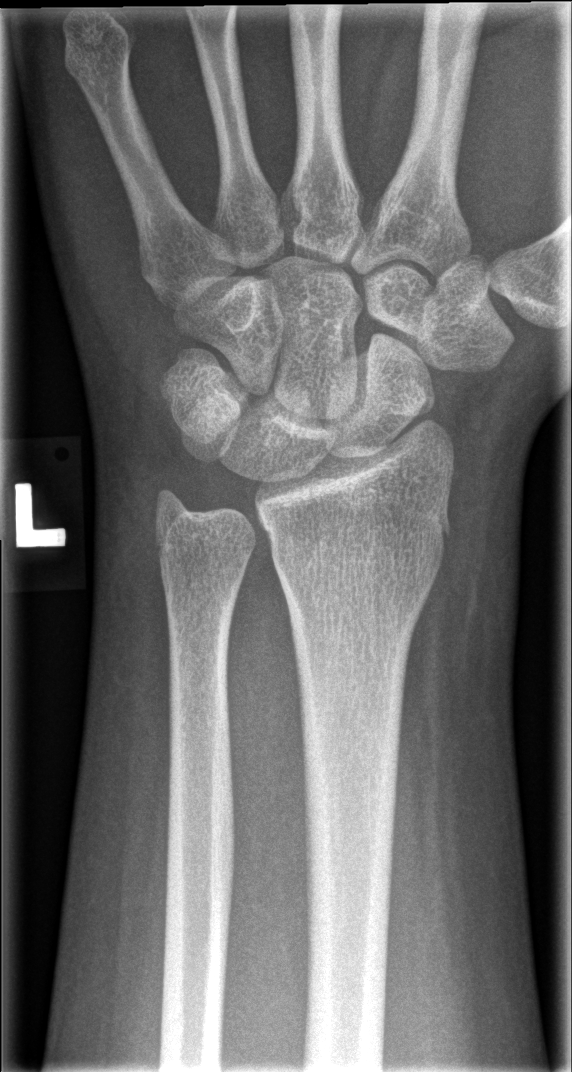

Left wrist pediatric wrist radiograph · PA/AP projection · image width 82.4 mm · 572 x 1072 px.
FINDINGS: No fracture bounding box.